Right wrist plain film | frontal projection | follow-up: 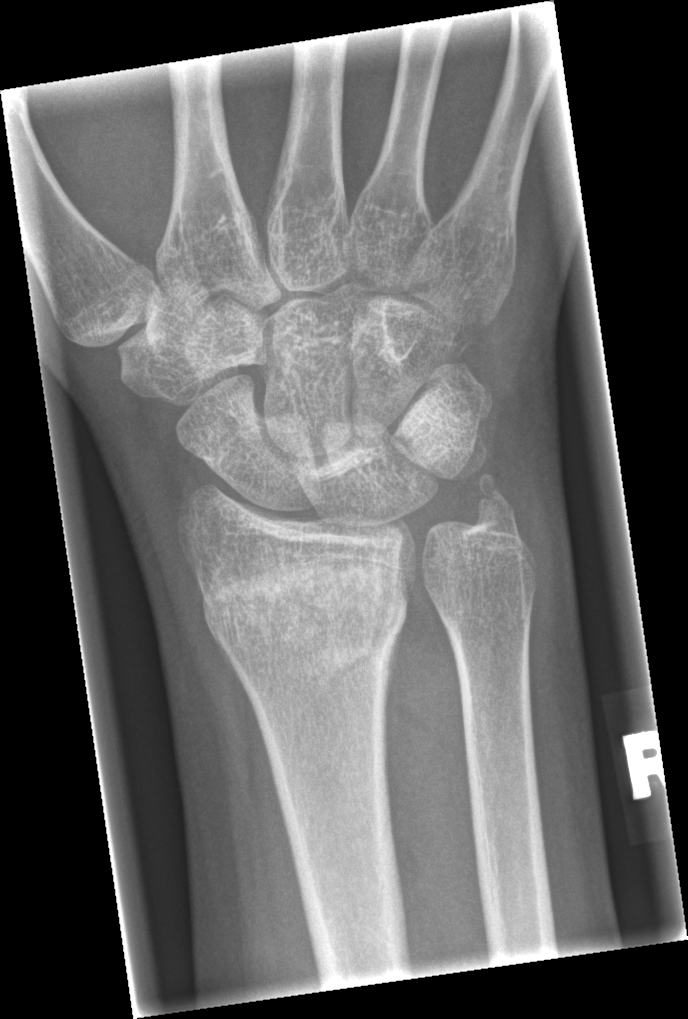

  osteopenia: present
  fracture: 2 @ [197, 562, 413, 683], [465, 473, 529, 547]
  ao: 23r-M/3.1; 23u-E/7